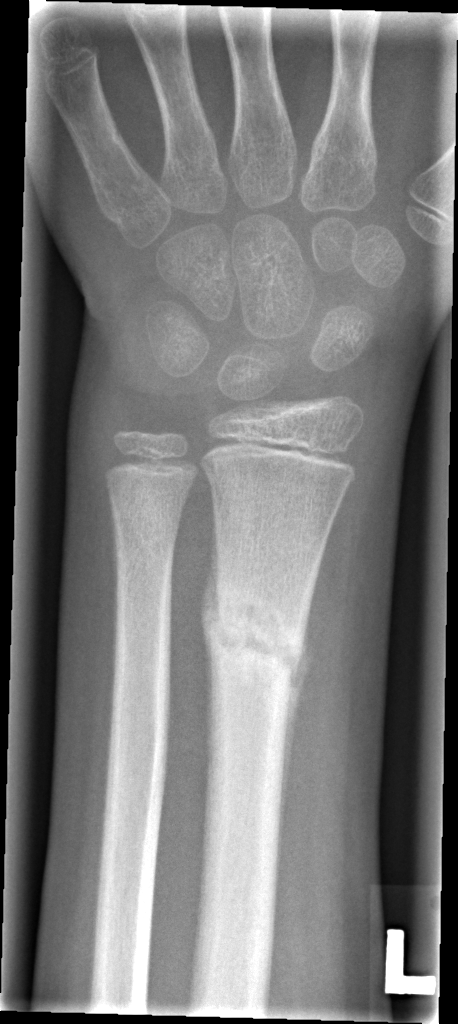
PA/AP view | left wrist plain film | age 8.1 y, male | 66.0 mm image width | image size 458x1024.
{
  "osteopenia": "present",
  "ao": "23r-M/3.1; 23u-M/2.1",
  "fracture": "[x1=200, y1=585, x2=311, y2=683]",
  "periostealreaction": "2 @ [x1=278, y1=602, x2=314, y2=872] [x1=200, y1=501, x2=222, y2=769]"
}